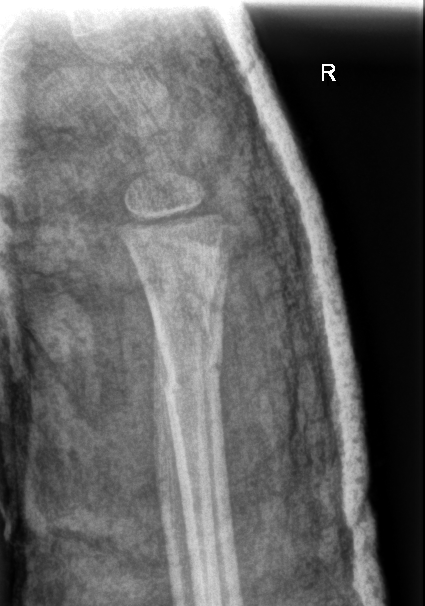

Right wrist X-ray · lat projection · image 61.2 mm wide · 425x606
Fracture classified AO/OTA 23-M/3.1.
Fx: (left=161, top=254, right=229, bottom=318); (left=155, top=341, right=225, bottom=400).